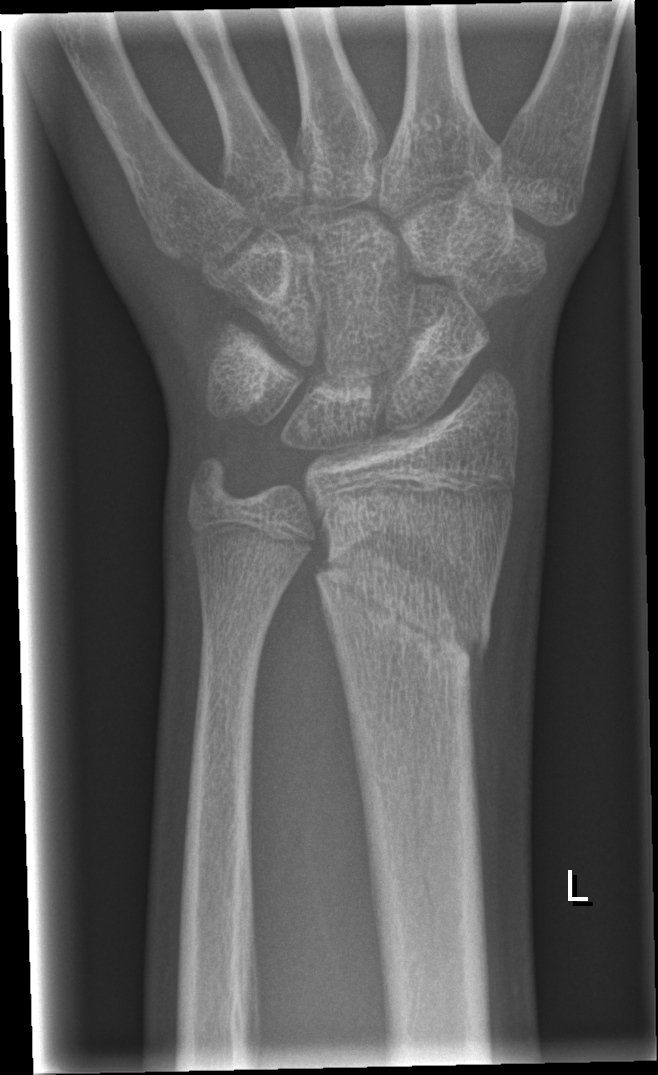
Left wrist plain film · PA/AP projection · pediatric patient (male, age 16) · image size 658x1075 —
Reduced bone mineral density. AO/OTA classification: 23r-M/3.1. Bone fracture: (313, 523, 494, 690).